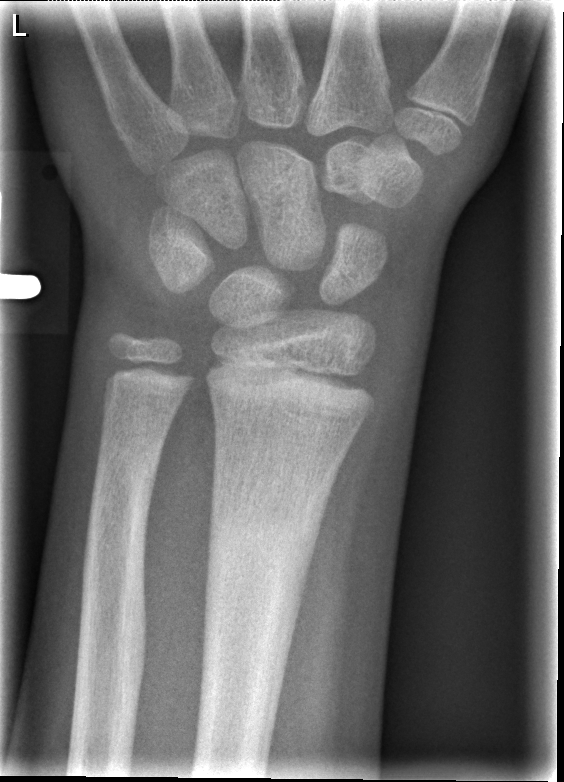
L wrist X-ray · posteroanterior projection · follow-up study
Q: What is the AO/OTA classification?
A: Fracture classified AO/OTA 23-M/3.1
Q: Is there a fracture?
A: Bone fracture identified at [x1=200, y1=479, x2=327, y2=627] [x1=90, y1=428, x2=166, y2=496]